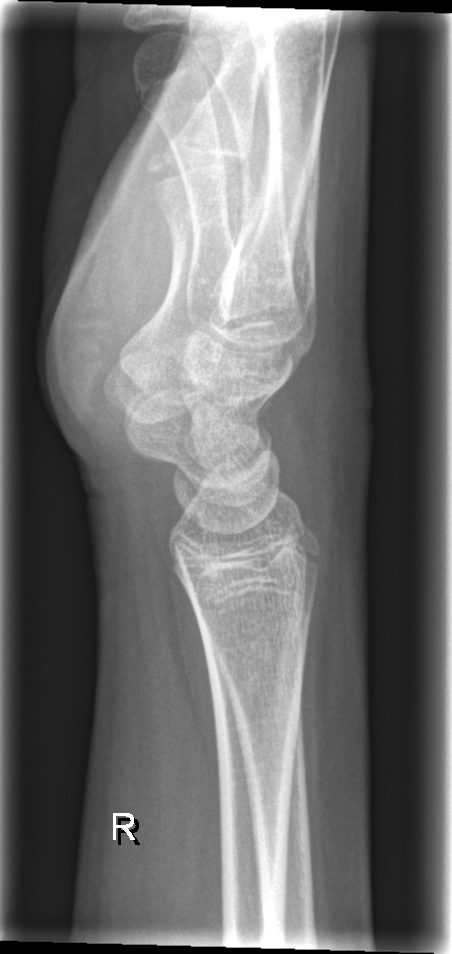
Lateral view, right wrist radiograph, pediatric patient (girl, age 17.5), presentation radiograph, 452 by 954 pixels
No Fx annotated.